Lateral projection; left wrist pediatric wrist radiograph; 4.7y M
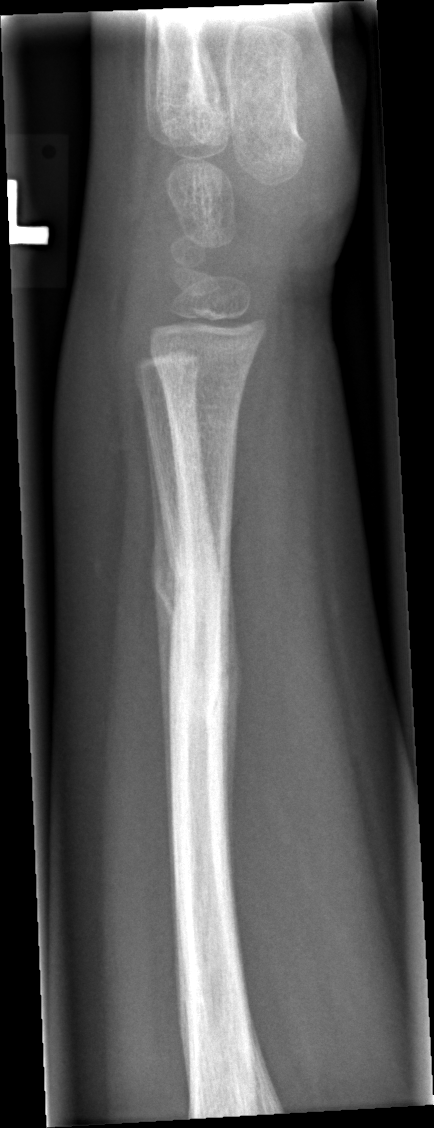 (coordinates are [x1, y1, x2, y2] in image pixels)
Q: Bone density?
A: Decreased bone density (osteopenia)
Q: Fracture present?
A: Bone fractures — <151,540>-<235,625>; <166,658>-<237,730>